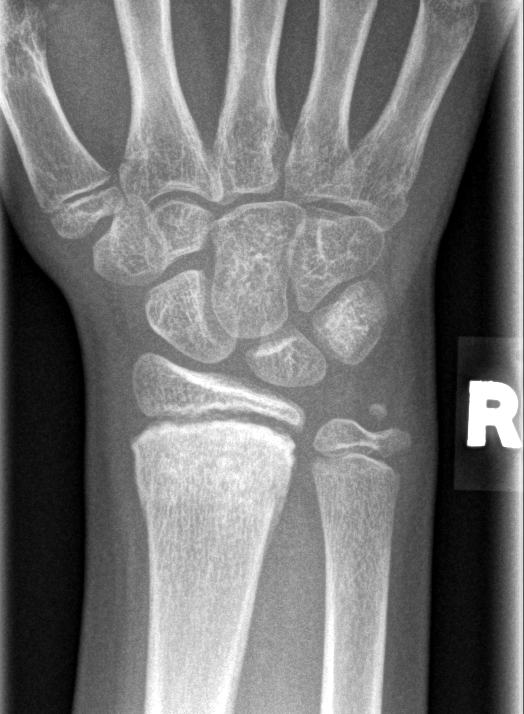

Posteroanterior view; right plain radiograph of the wrist; girl, 9.9 yo:
Periosteal new bone: [x1=259, y1=466, x2=293, y2=575]
Osteopenia: present
AO/OTA: 23r-E/2.1; 23u-E/7
Bone fracture: [x1=128, y1=415, x2=297, y2=521], [x1=359, y1=395, x2=414, y2=449]